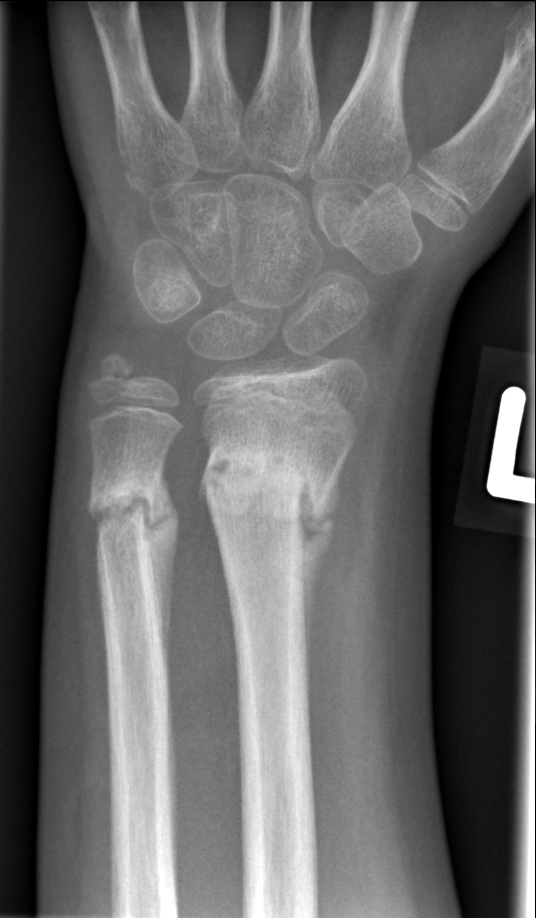
Frontal · L wrist XR · pediatric patient (girl, age 7.8) · follow-up study —
- AO code 23-M/3.1; 23u-E/7.
- Osteopenic.
- Fracture: [x1=198, y1=437, x2=334, y2=550], [x1=86, y1=466, x2=165, y2=549], [x1=85, y1=344, x2=145, y2=397].
- Periosteal thickening — [x1=148, y1=485, x2=178, y2=664] [x1=304, y1=493, x2=333, y2=652].